Lat · L wrist radiograph · age 15.3 y, male · subsequent exam · cast present · image size 612x1190:

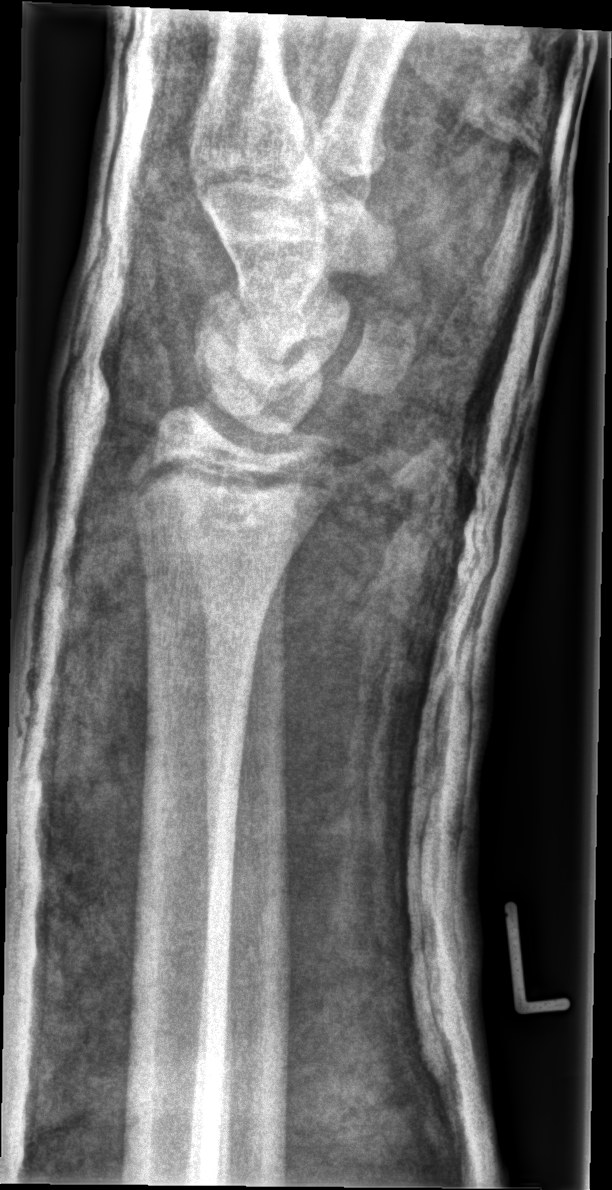 Fx: present but not clearly seen in this view.
AO code 23r-E/2.1; 23u-E/7.